Right wrist plain radiograph of the wrist, lateral:
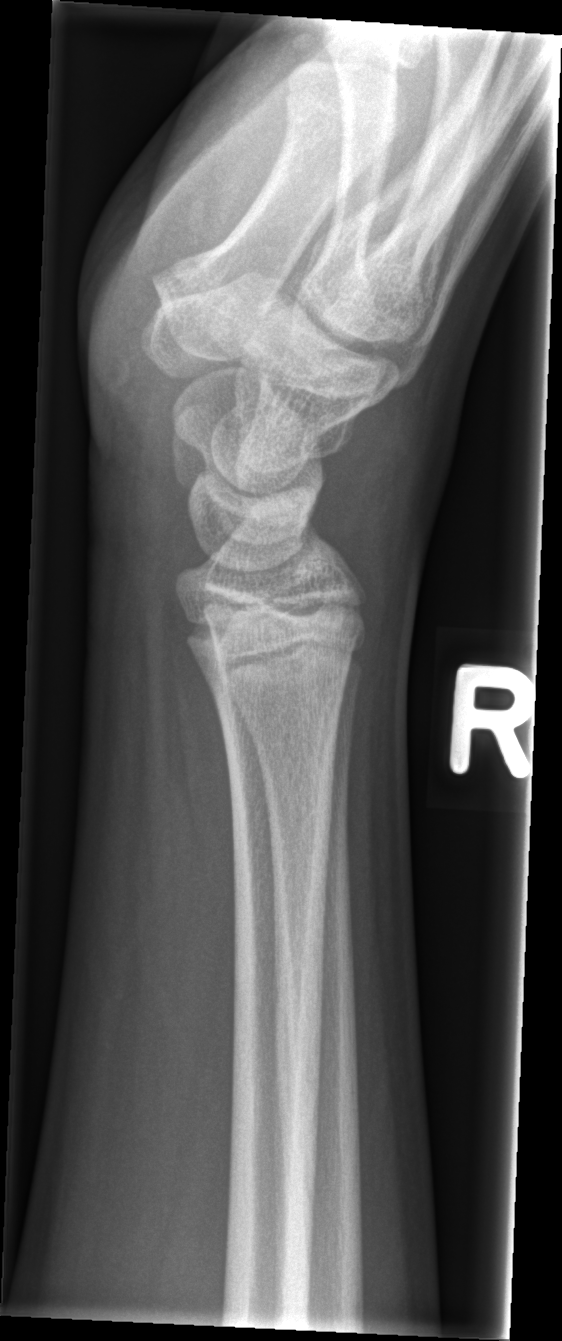

No fracture annotation.